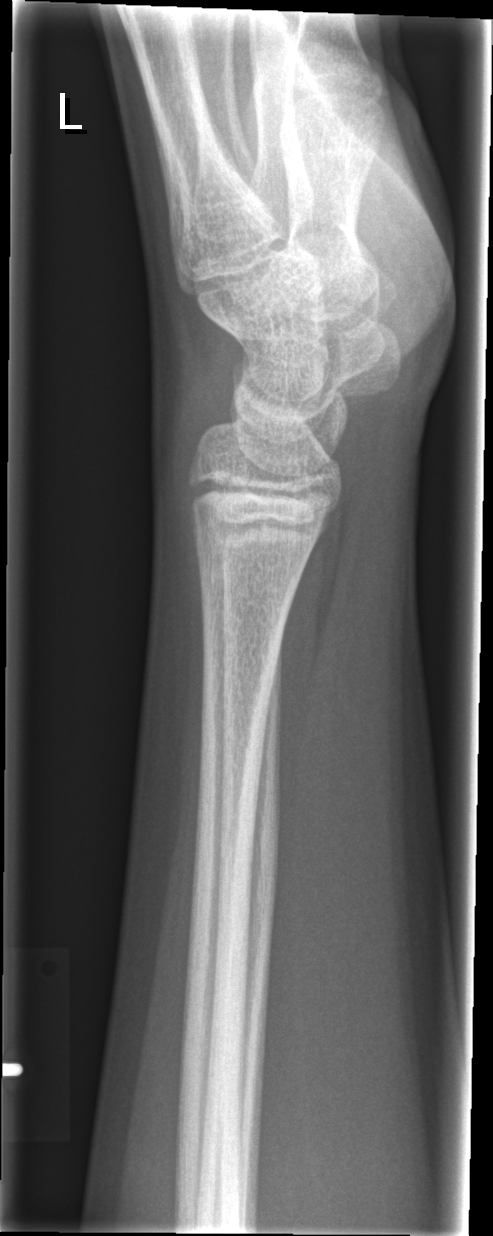

L wrist XR | lat projection.
Bone fracture = none labeled